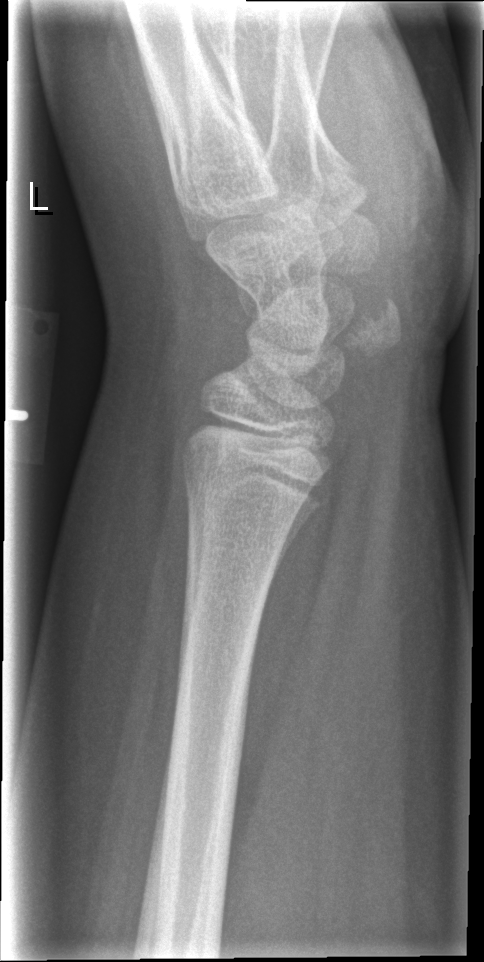 Lat view, left wrist radiograph, index exam, acquired on Siemens —
Findings: Fx: none.